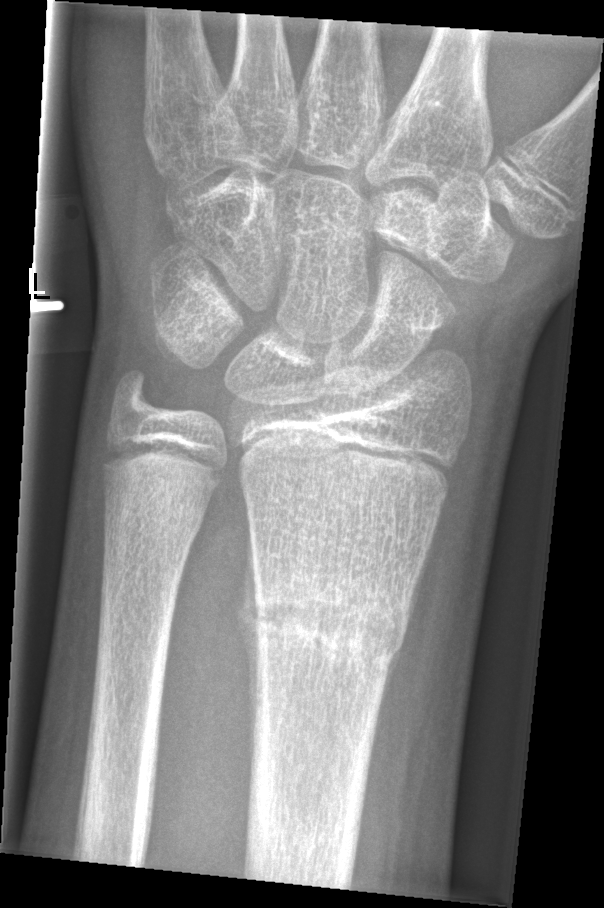
Frontal; left plain radiograph of the wrist; 15.4-year-old boy; 87.0 mm image width; 604x908.
Bone fracture: 248,564,413,681 | 99,487,212,552. Reduced bone mineral density. AO/OTA classification: 23-M/2.1. Periosteal reaction — 371,509,441,754; 234,495,262,785.